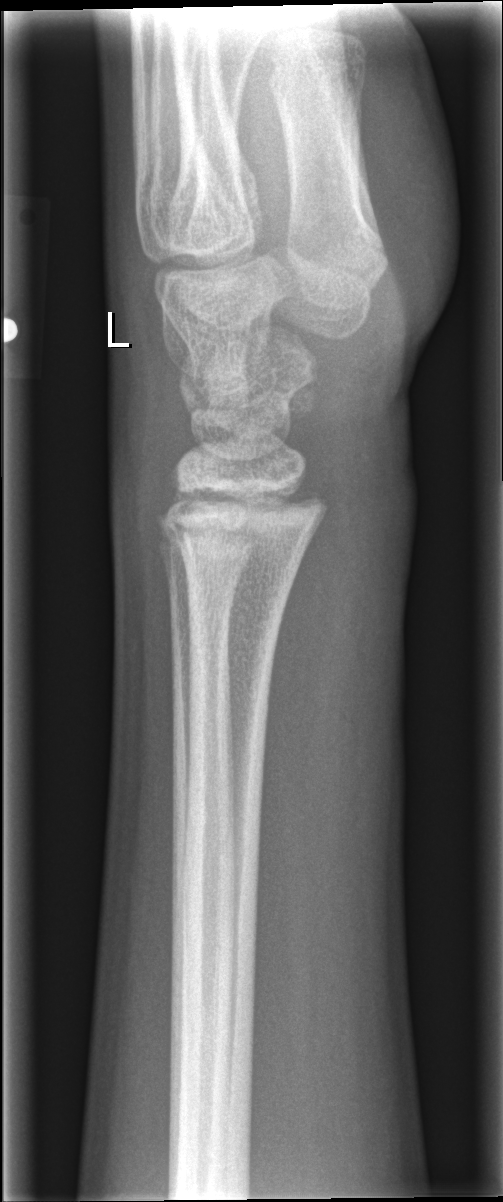
Lat · left wrist radiograph · boy, 13.2 yo
FINDINGS — Bone fracture identified at (left=150, top=479, right=330, bottom=571).